Left wrist pediatric wrist radiograph · frontal projection · imaged through cast · image width 105.8 mm: 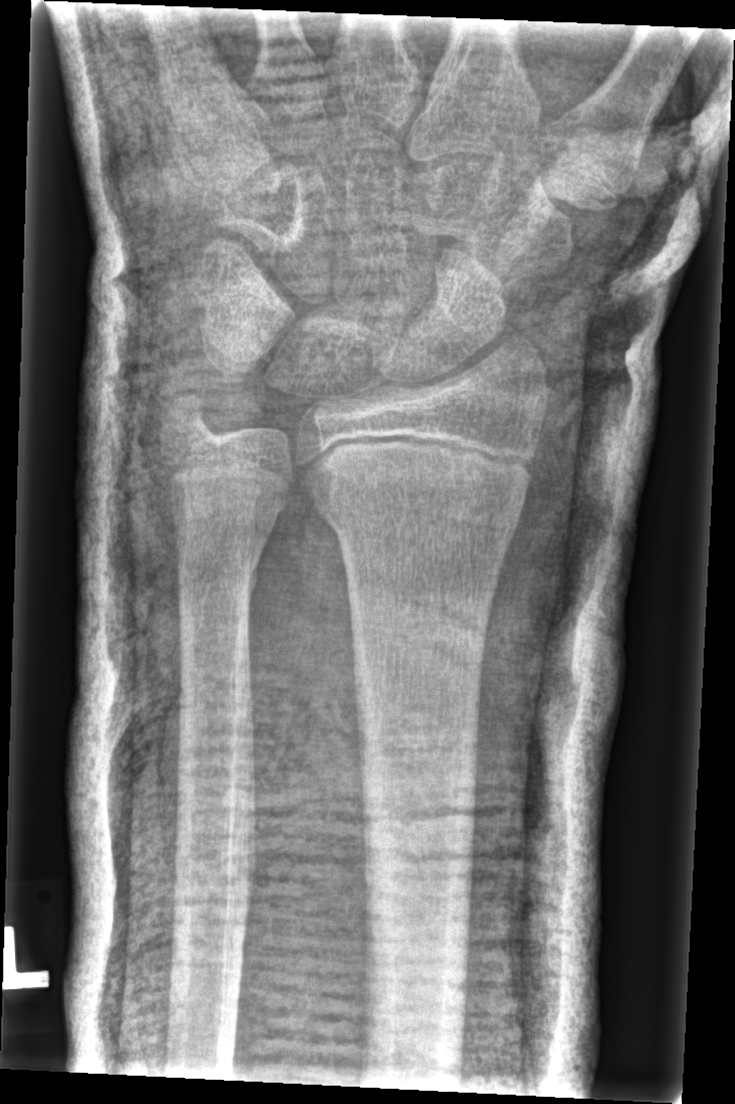 FINDINGS — (pixel coordinates, top-left origin, xyxy) Bone fracture identified at (left=314, top=468, right=526, bottom=557).